Lat projection; Rt wrist X-ray; male, 15.2 yo; index exam; 565 by 830 pixels:

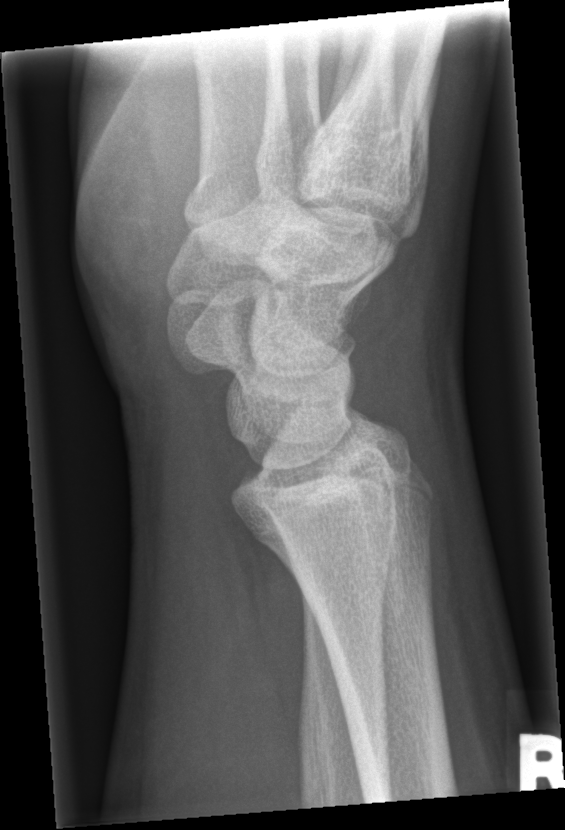
FINDINGS — No Fx annotated.